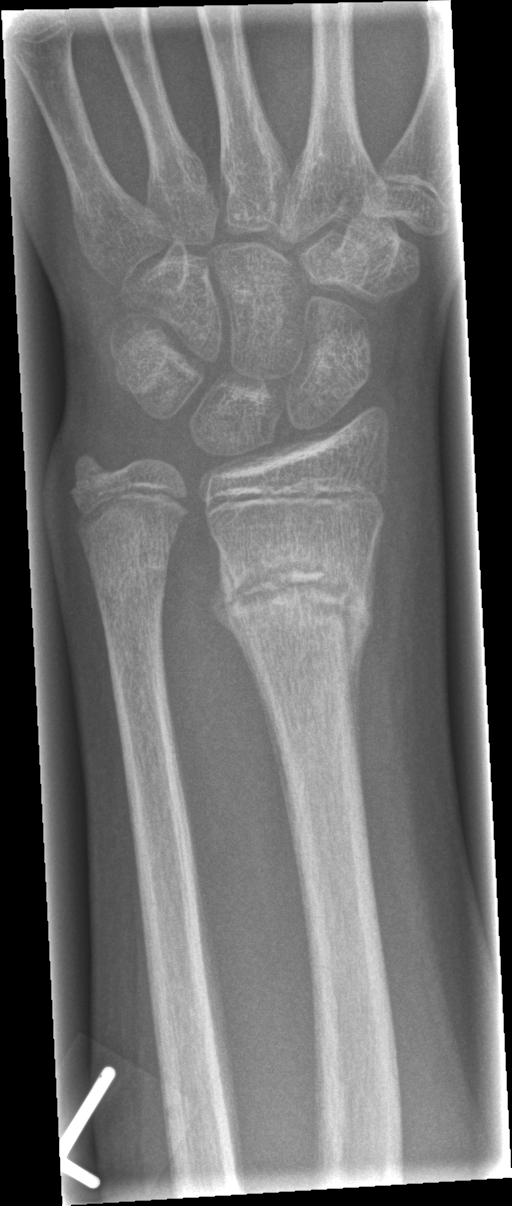

Lt wrist XR, PA projection, female, 11.3 yo, subsequent exam.
FINDINGS: Periosteal thickening: 209,572,286,792 | 345,524,382,804. Bone fracture identified at 210,553,376,648; 92,552,174,619.